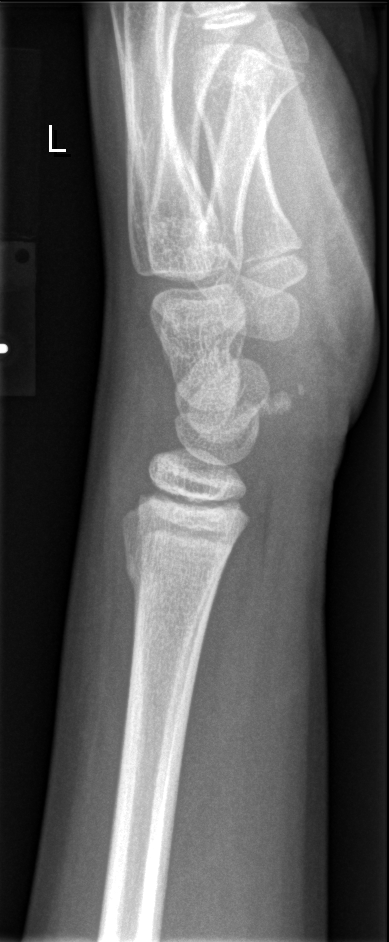

Left pediatric wrist radiograph, lateral view, presentation radiograph, 389x942 —
Findings: (coordinates are [x1, y1, x2, y2] in image pixels) Fx identified at (122, 555, 224, 613). Fracture classified AO/OTA 23r-M/2.1.